Lateral, right wrist XR, pediatric patient (boy, age 16.3), findings marked uncertain by the reading radiologist:
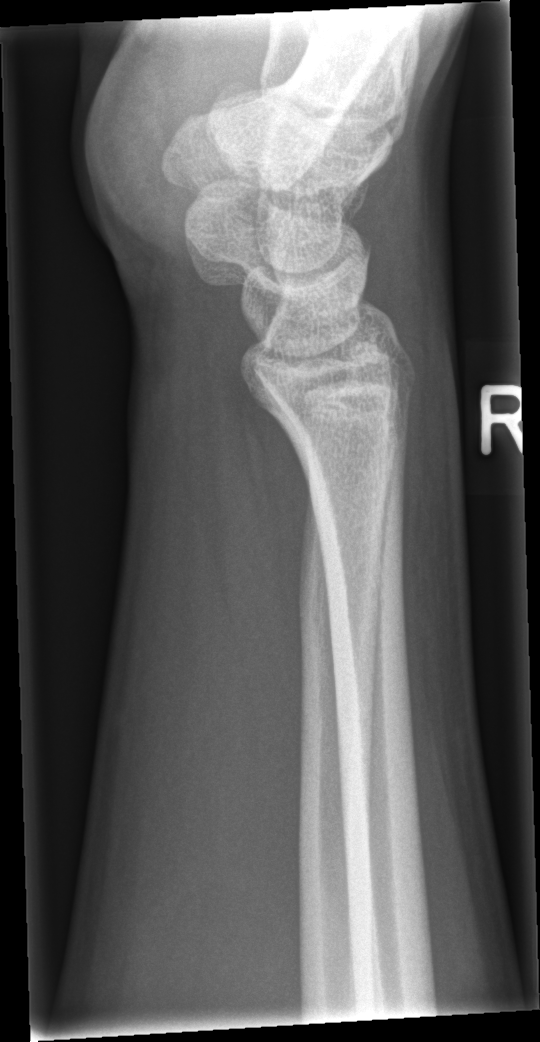
Fracture: none labeled.